Lat view, right wrist radiograph. 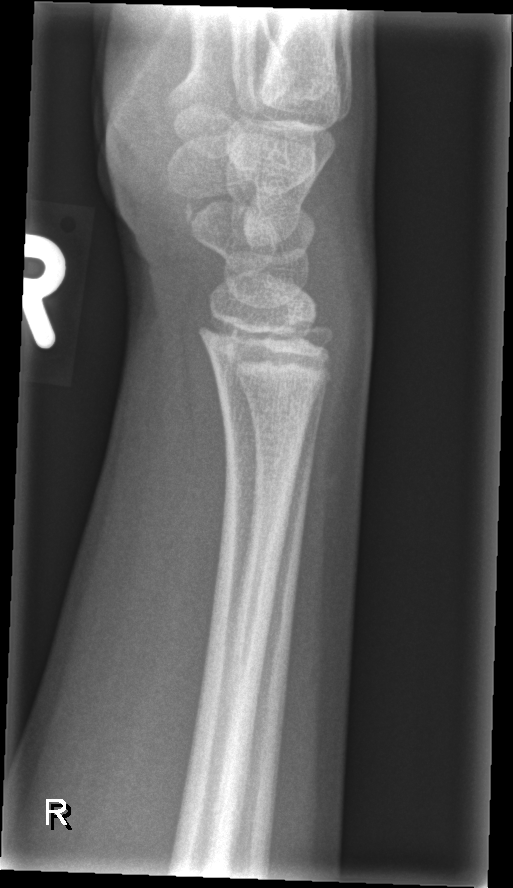 * No fracture bounding box.